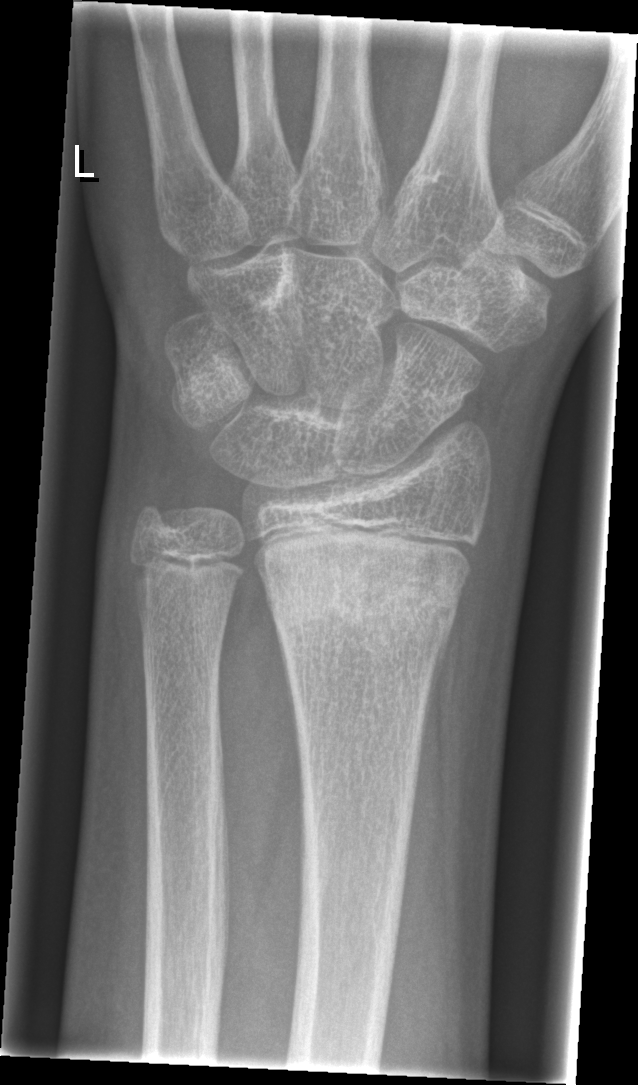

Posteroanterior projection, left wrist X-ray, pediatric patient (male, age 13.7), acquired on Siemens
FINDINGS: (boxes as x1,y1,x2,y2 (top-left / bottom-right, pixel units)) Fracture identified at [x1=261, y1=553, x2=465, y2=638].